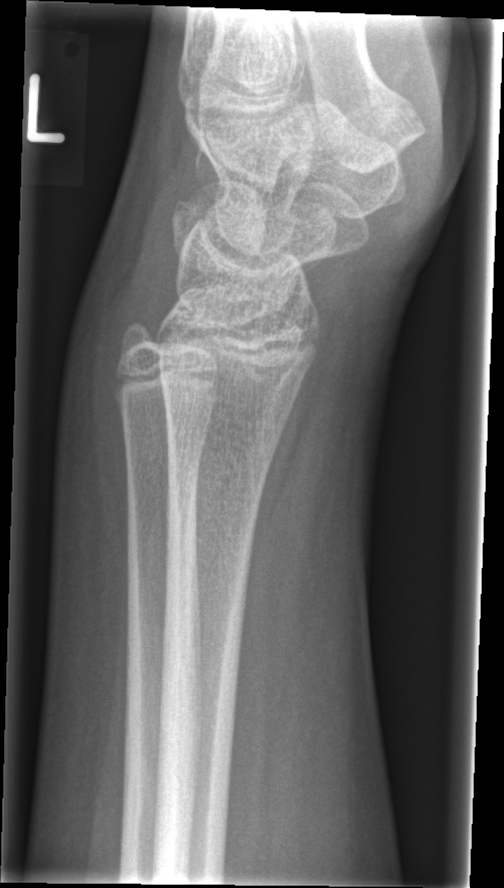 Lat view | left wrist XR | 12.7-year-old female | presentation radiograph
Bone fracture: none labeled